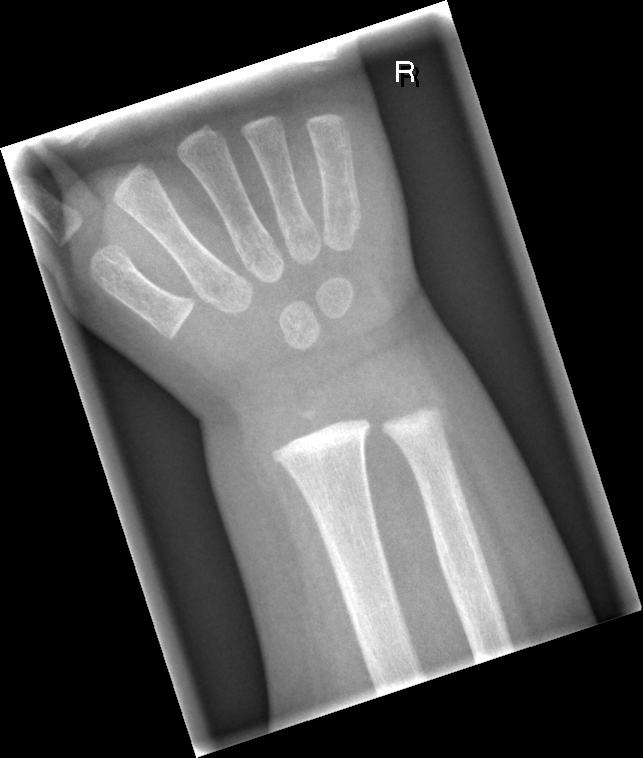

PA · right wrist XR · age 1.3 y, girl · image size 643x758:
Fx: none.